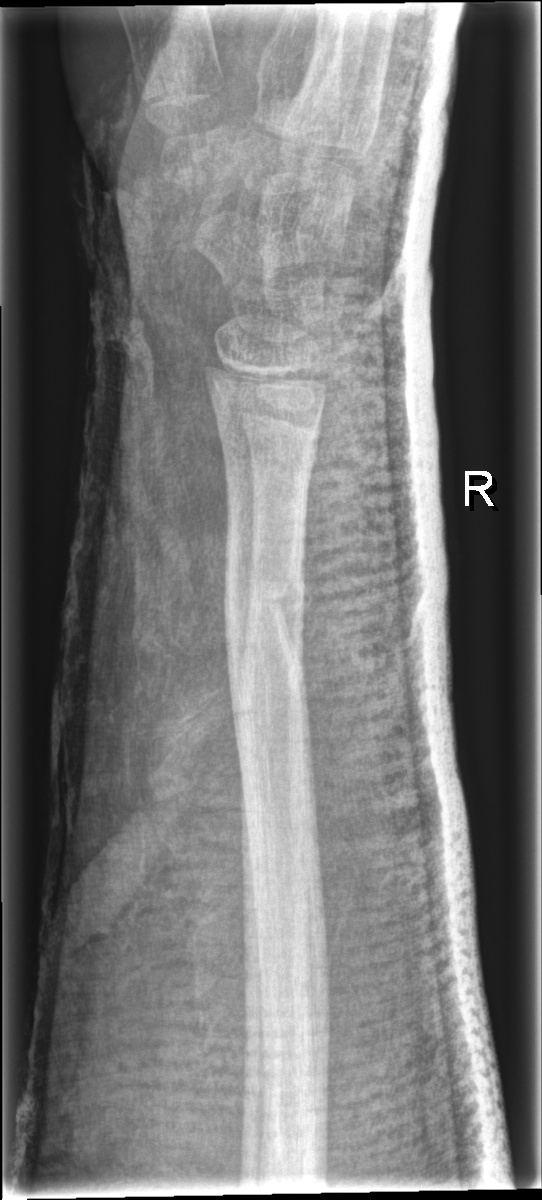 Lat · R wrist XR · cast present · Siemens —
FINDINGS: (boxes as x1,y1,x2,y2 (top-left / bottom-right, pixel units)) AO/OTA classification: 23-M/2.1; 22u-D/2.1. One Fx at 216,570,316,643.